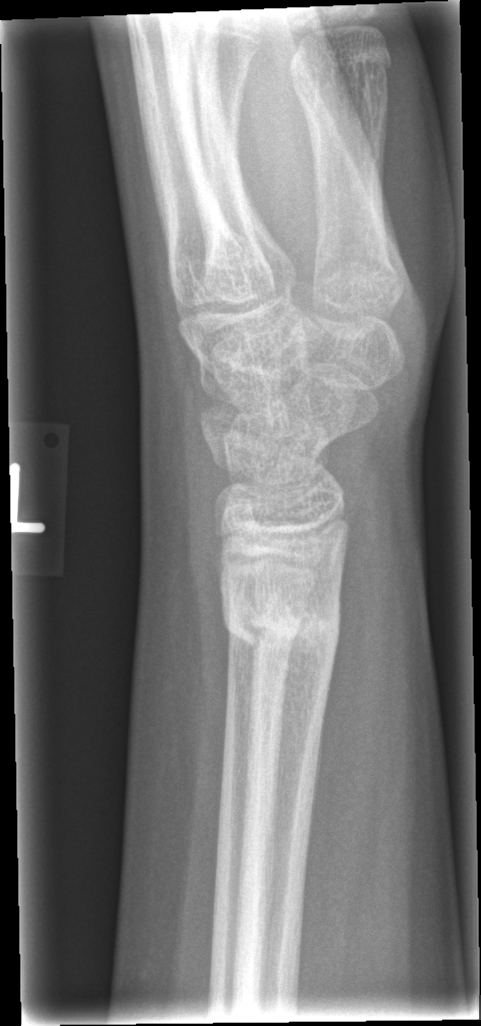
Lt wrist XR, lat projection, 12-year-old girl, subsequent exam
Fracture: (left=216, top=587, right=346, bottom=672)
Osteopenia: present
AO classification: 23r-M/2.1; 23u-E/7